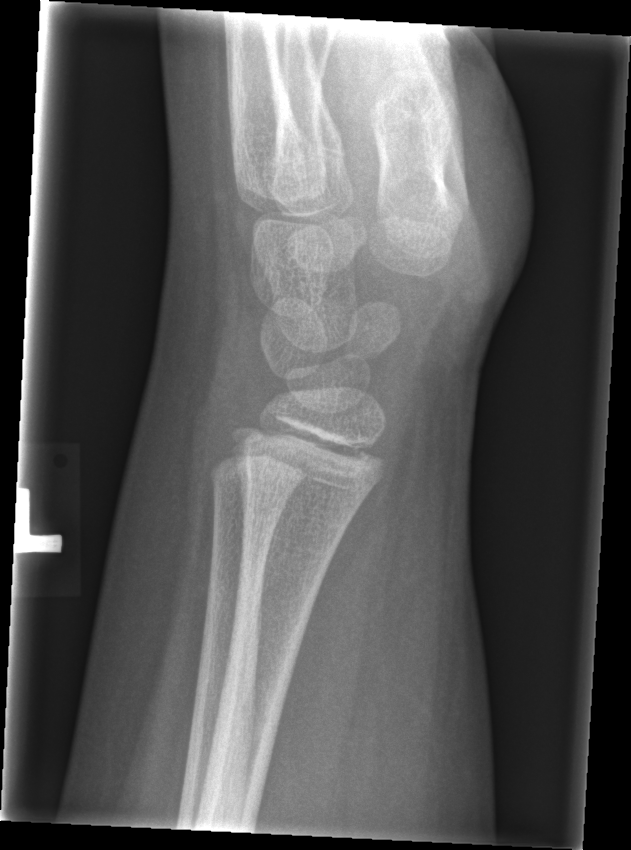
L wrist X-ray, lat view, 8.1y M, findings marked uncertain by the reading radiologist —
No Fx annotated.